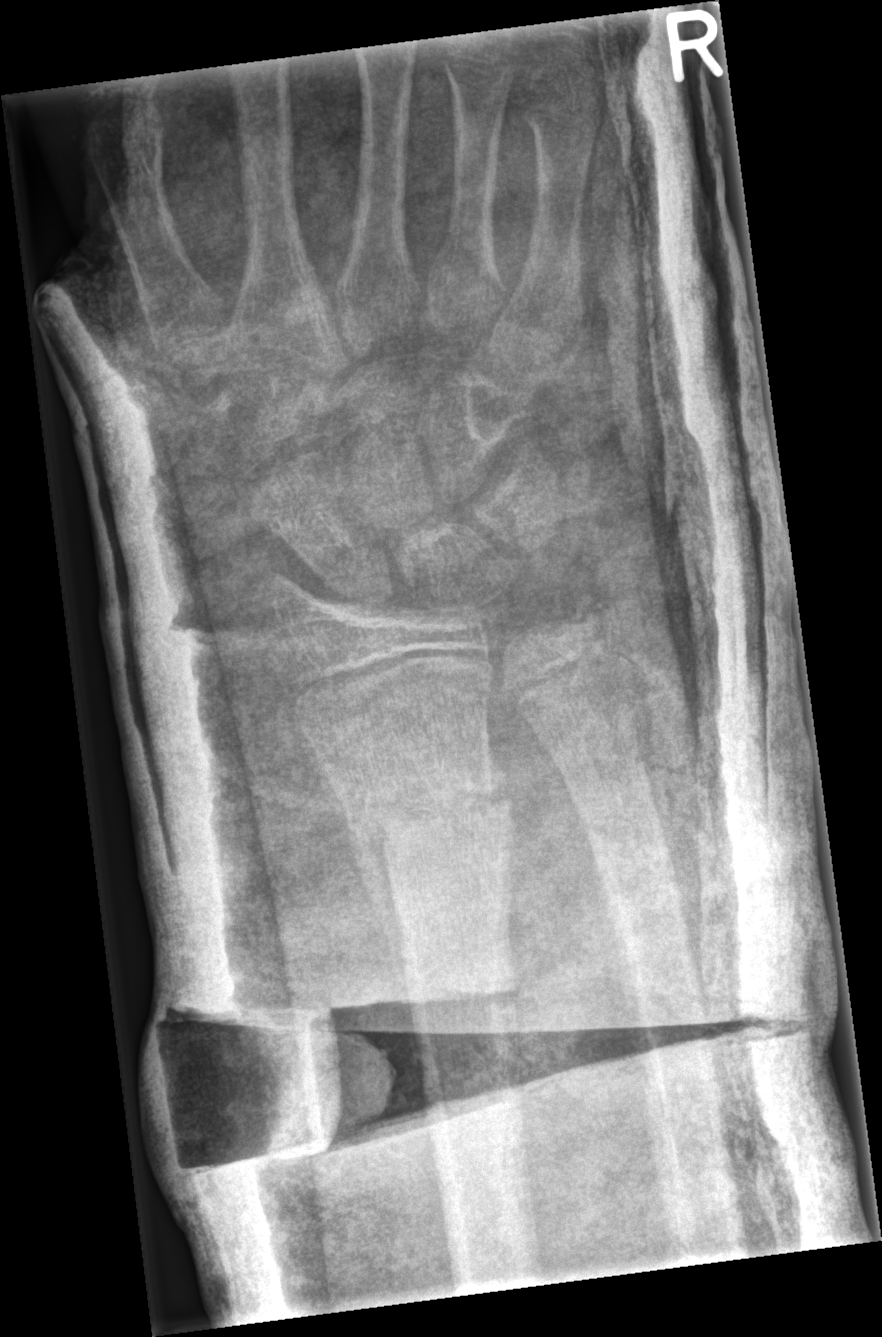

AP; R plain radiograph of the wrist; follow-up; in cast; 127.0 mm image width —
Fracture classified AO/OTA 23r-M/3.1; 23u-M/2.1; 23u-E/7. Periosteal reaction: [x1=346, y1=804, x2=418, y2=1053]. One bone fracture at [x1=328, y1=760, x2=515, y2=862].